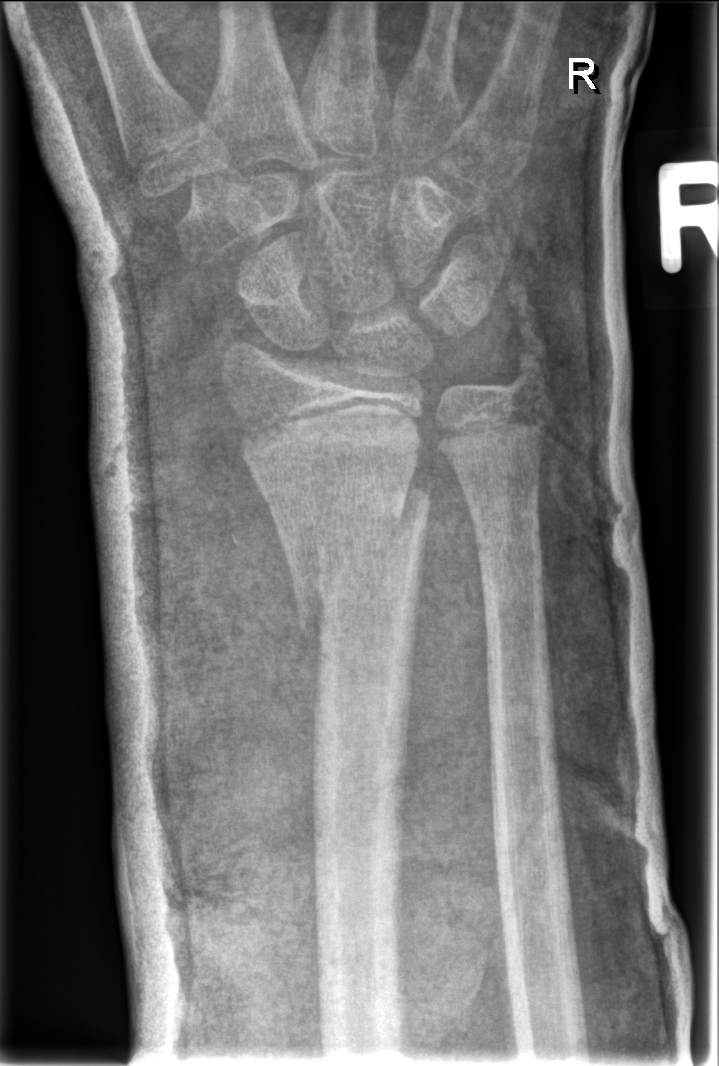 Frontal · R wrist XR · subsequent exam.
fracture: 1 @ (left=293, top=479, right=438, bottom=650)